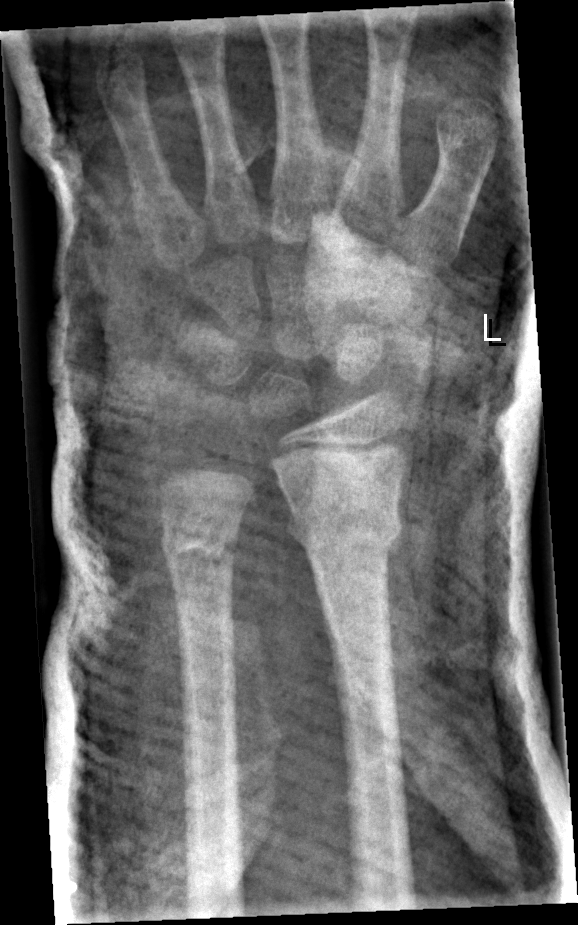 Left wrist plain radiograph of the wrist · female, 6.4 yo · in cast.
(coordinates are [x1, y1, x2, y2] in image pixels)
Q: AO code?
A: Fracture classified AO/OTA 23-M/3.1
Q: Any fracture seen?
A: Fx — [x1=284, y1=494, x2=404, y2=556] [x1=157, y1=512, x2=242, y2=577]